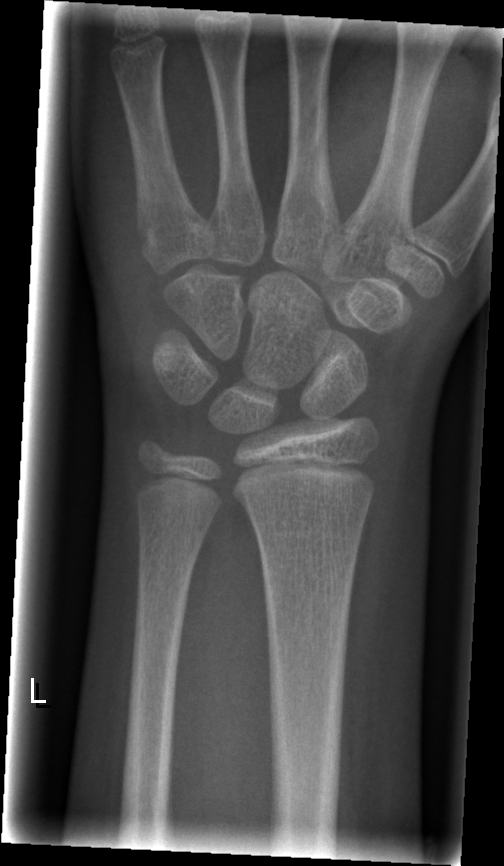
Lt plain radiograph of the wrist · posteroanterior projection · girl, 8.4 yo.
bone fracture = none labeled